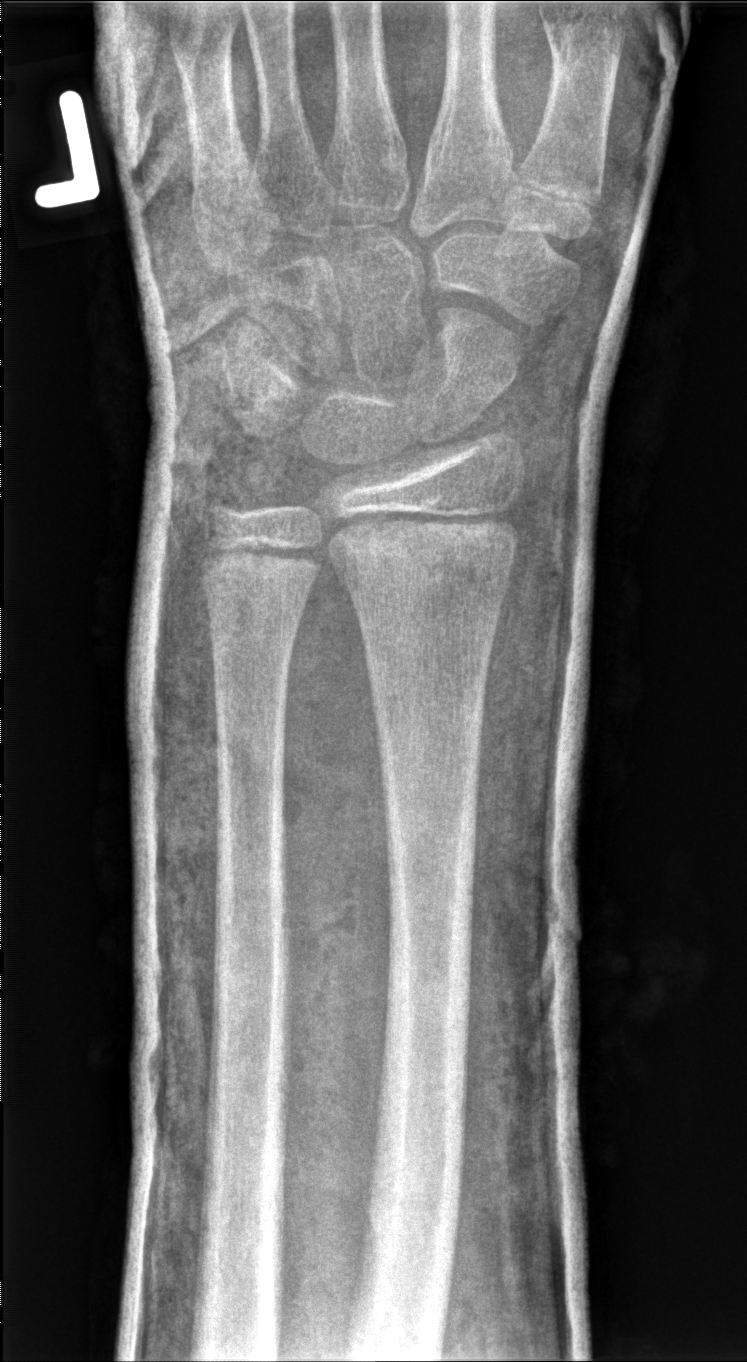 Left pediatric wrist radiograph | AP view | pediatric patient (male, age 12.5) | in cast | detector: Siemens | 107.6 mm image width | image size 747x1362
(coordinates are [x1, y1, x2, y2] in image pixels)
fracture = [x1=327, y1=509, x2=523, y2=606]